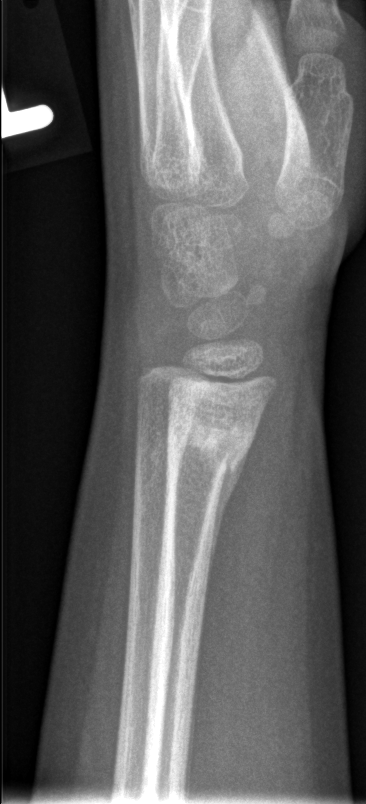
Lateral · Lt pediatric wrist radiograph · age 4.7 y, girl
• One periosteal thickening at (207, 439, 254, 581).
• Fracture classified AO/OTA 23-M/2.1.
• Fx identified at (162, 411, 260, 481).